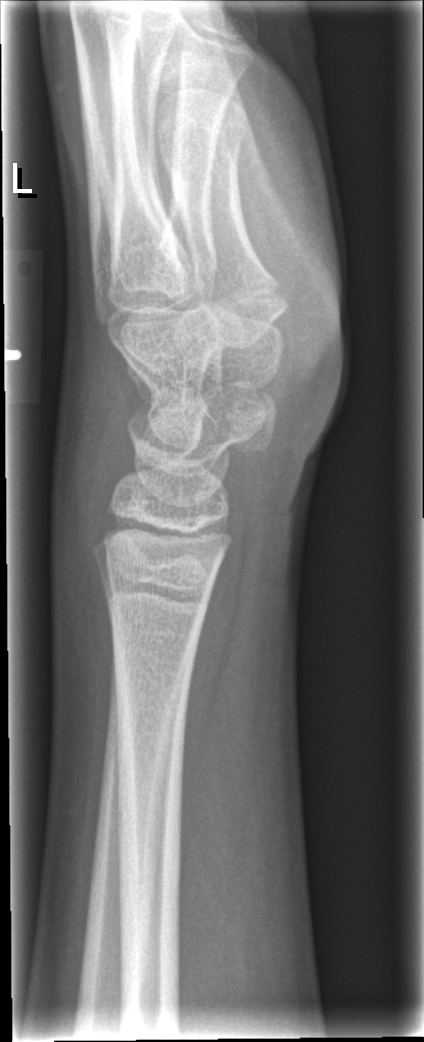 Lateral · L wrist radiograph · age 8.9 y, female · 424 x 1042 px:
No fracture labeled.